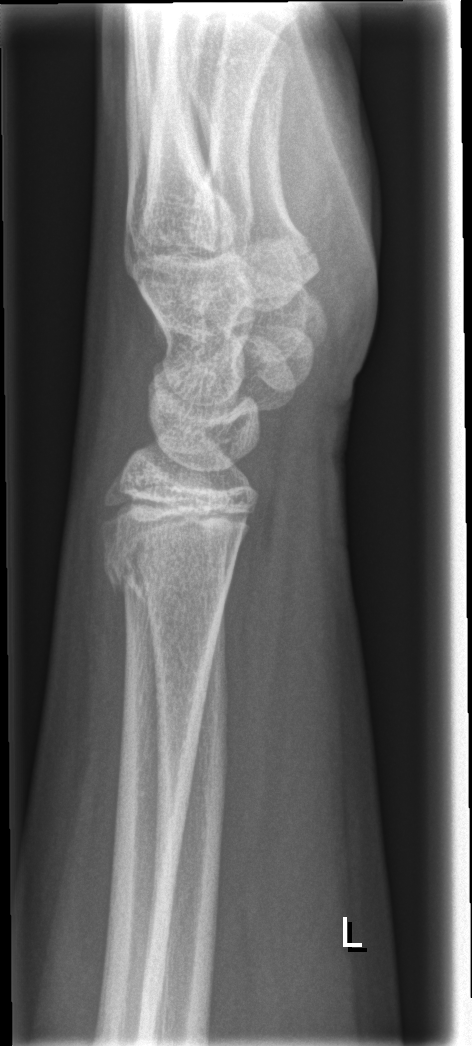 Lt wrist X-ray, lat
Bone fracture — (left=95, top=511, right=241, bottom=603).
AO/OTA classification: 23r-M/2.1.